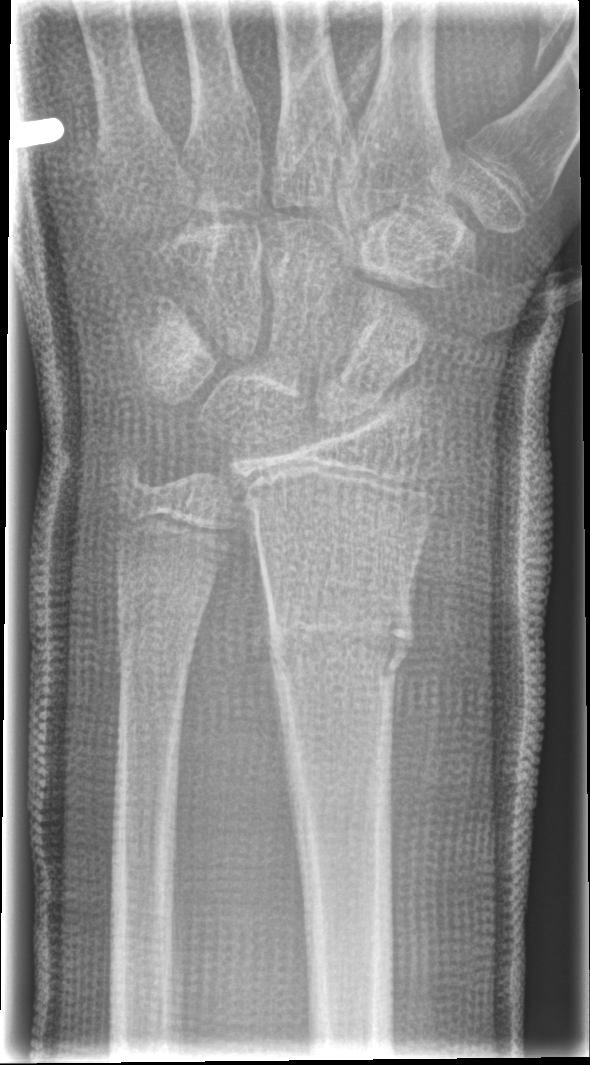
Frontal projection, L plain radiograph of the wrist, follow-up:
{"fracture": "2 @ <259,585>-<418,691>; <112,582>-<208,667>", "ao": "23-M/3.1"}